L wrist plain film · posteroanterior view · cast in situ: 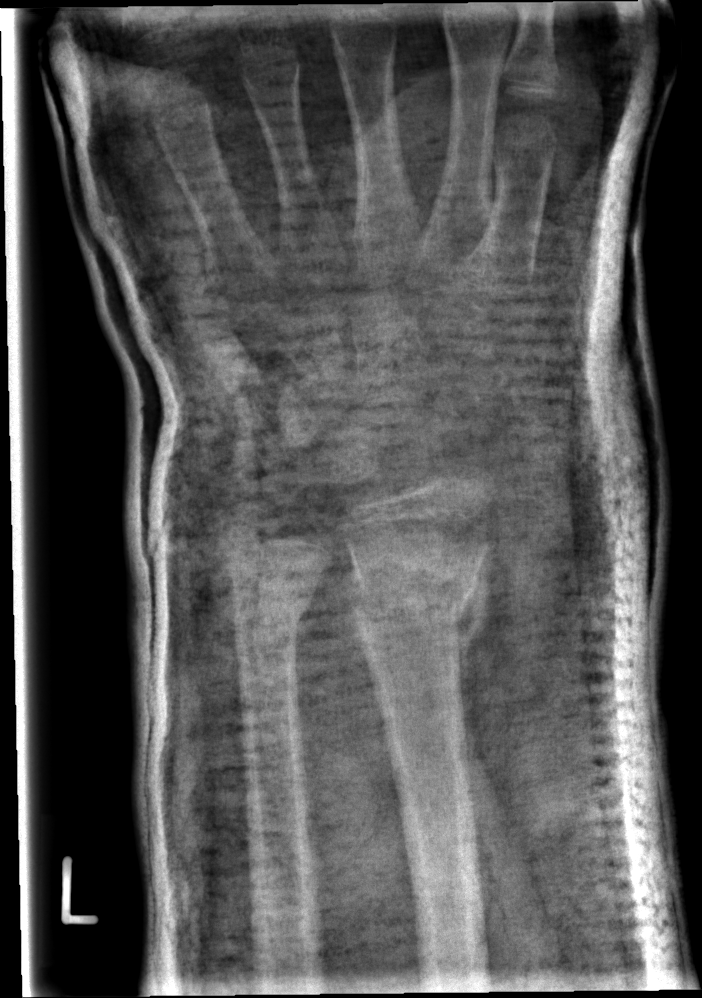
{
  "fracture": "2 @ 348,554,489,649 | 229,573,320,636",
  "periostealreaction": "455,547,493,801",
  "ao": "23r-M/3.1; 23u-M/2.1"
}